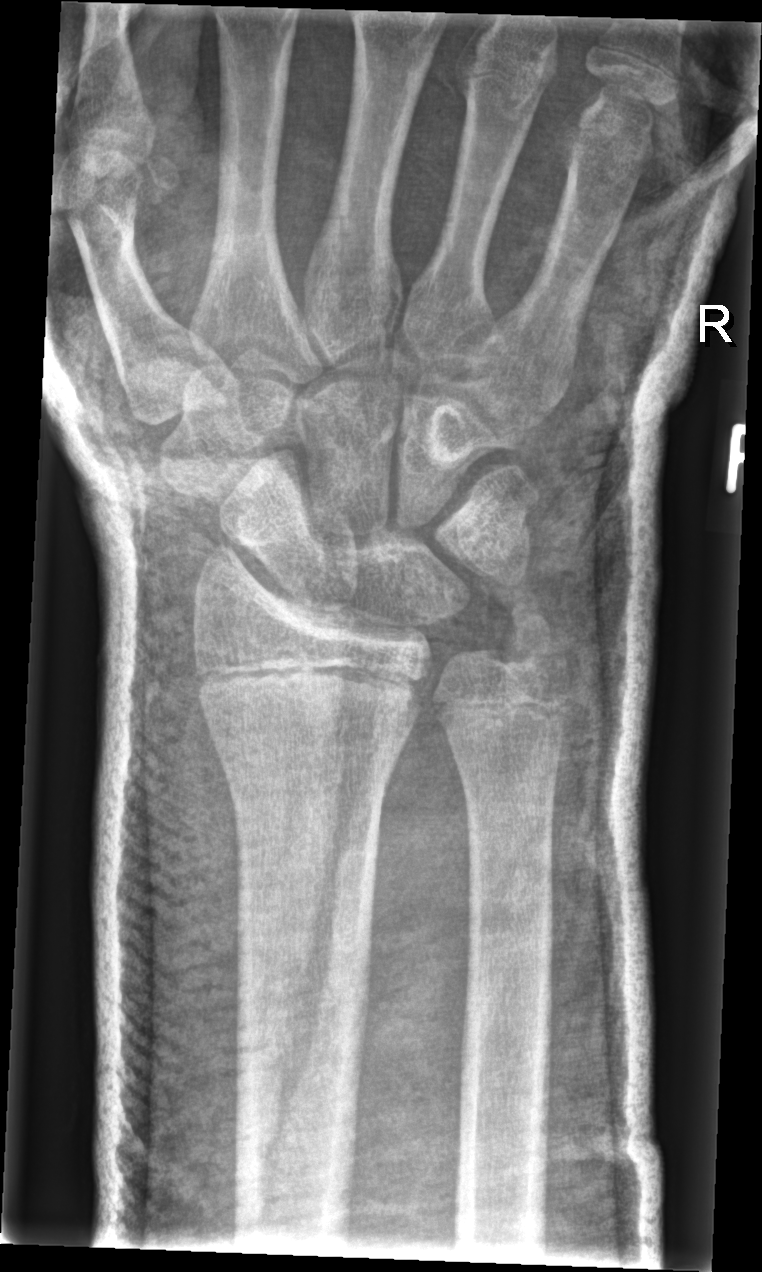

R pediatric wrist radiograph; PA/AP; imaged through cast:
Bounding boxes in image-pixel xyxy.
Fracture classified AO/OTA 23r-E/2.1; 23u-E/7.
Fx identified at 187 639 428 741; 492 609 573 692.